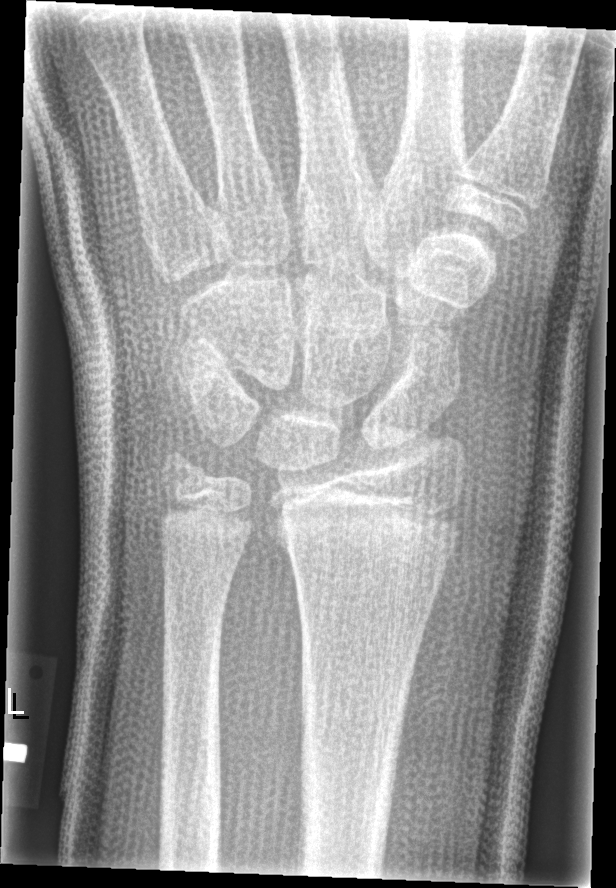

Left wrist pediatric wrist radiograph · PA · age 11.6 y, male · cast present —
Pixel coordinates, top-left origin, xyxy.
AO/OTA classification: 23r-E/2.1.
Fx identified at bbox(267, 494, 463, 577).